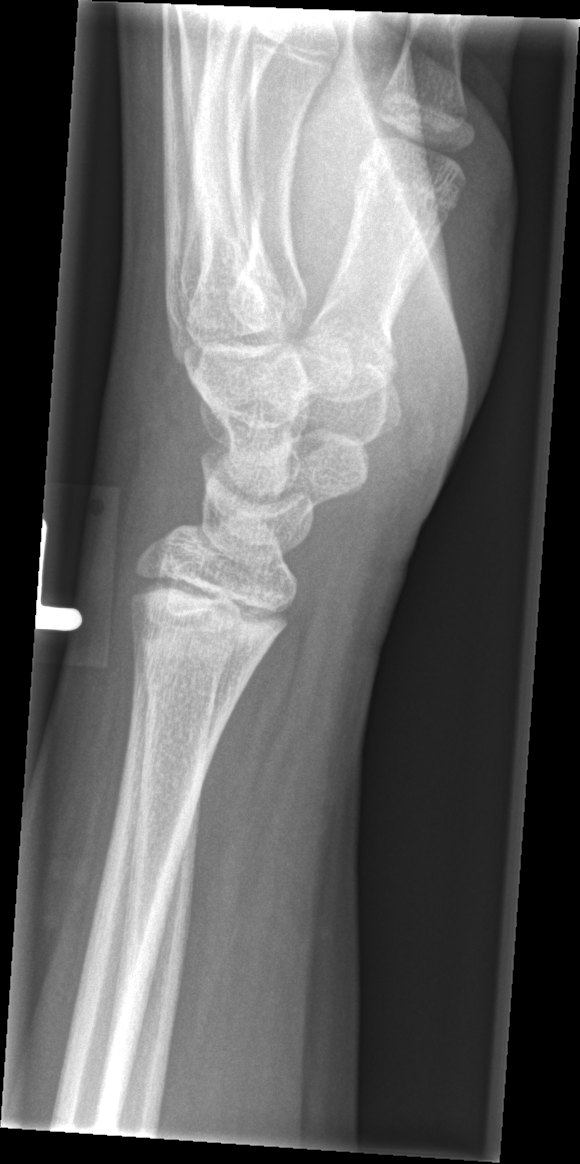

Left wrist radiograph · lateral view · presentation radiograph · 83.5 mm image width.
{"fracture": "none labeled"}